L pediatric wrist radiograph | frontal —

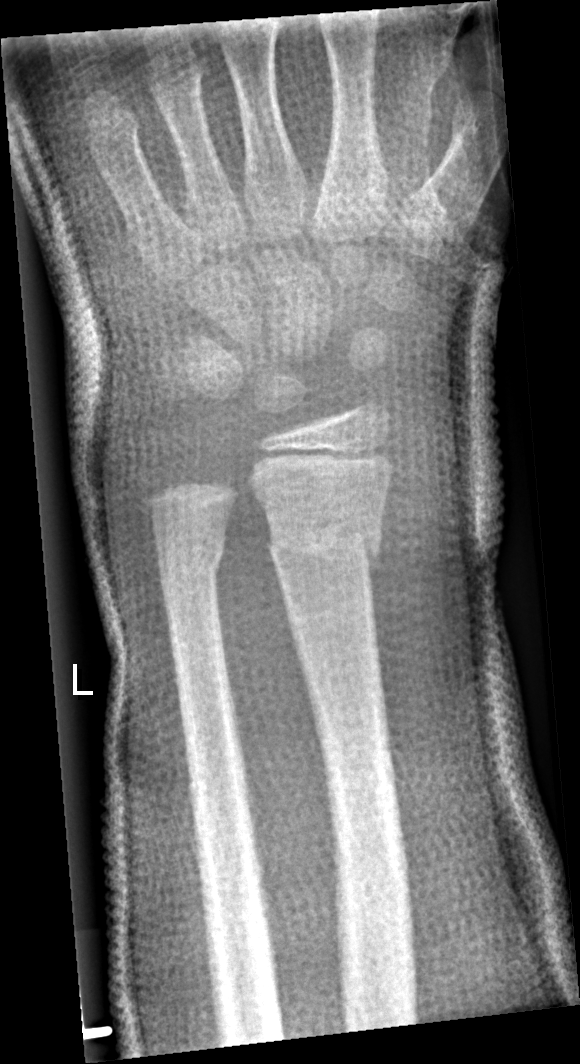 (coordinates are [x1, y1, x2, y2] in image pixels)
Q: Is there a fracture?
A: Two bone fractures at (left=264, top=514, right=383, bottom=574), (left=152, top=528, right=229, bottom=583)
Q: What is the AO/OTA classification?
A: AO/OTA classification: 23r-M/3.1; 23u-M/2.1